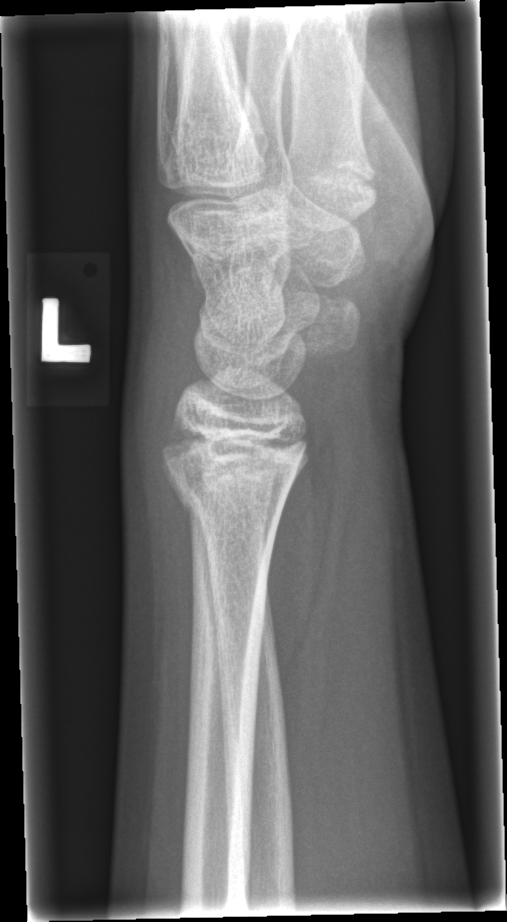 Lt plain radiograph of the wrist, lateral view, age 14.2 y, male, presentation radiograph, Siemens.
FINDINGS — Positive pronator fat-pad sign identified at (left=245, top=386, right=351, bottom=730). Fracture identified at (left=168, top=466, right=292, bottom=540). Fracture classified AO/OTA 23r-M/2.1.